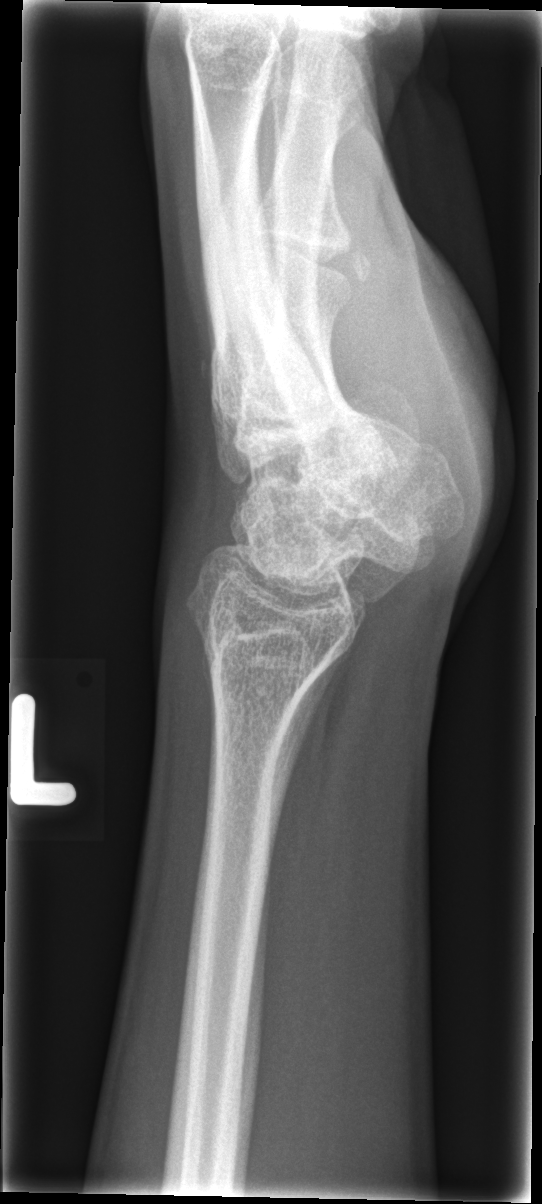 Lat projection · left wrist plain radiograph of the wrist · age 17.3 y, boy.
- No Fx annotated.
- One osseous anomaly at bbox(196, 449, 420, 622).